AP projection · L wrist X-ray · 460 x 904 px. 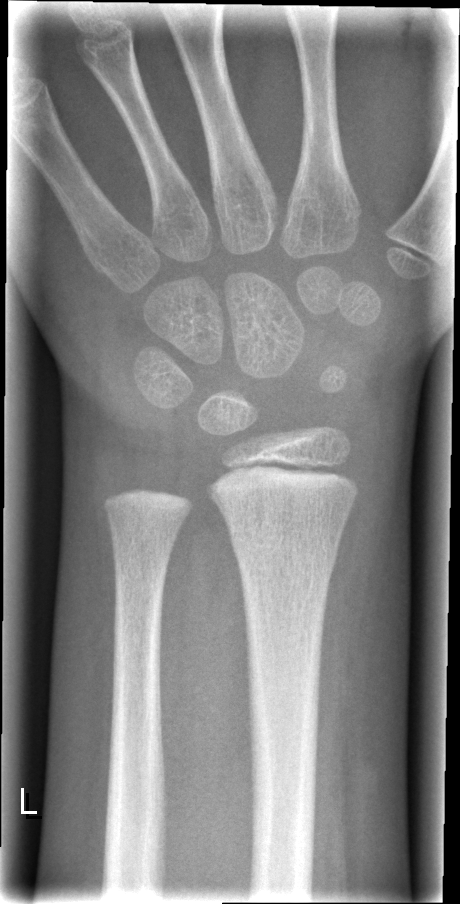

Findings: One bone fracture at [x1=226, y1=522, x2=341, y2=574].